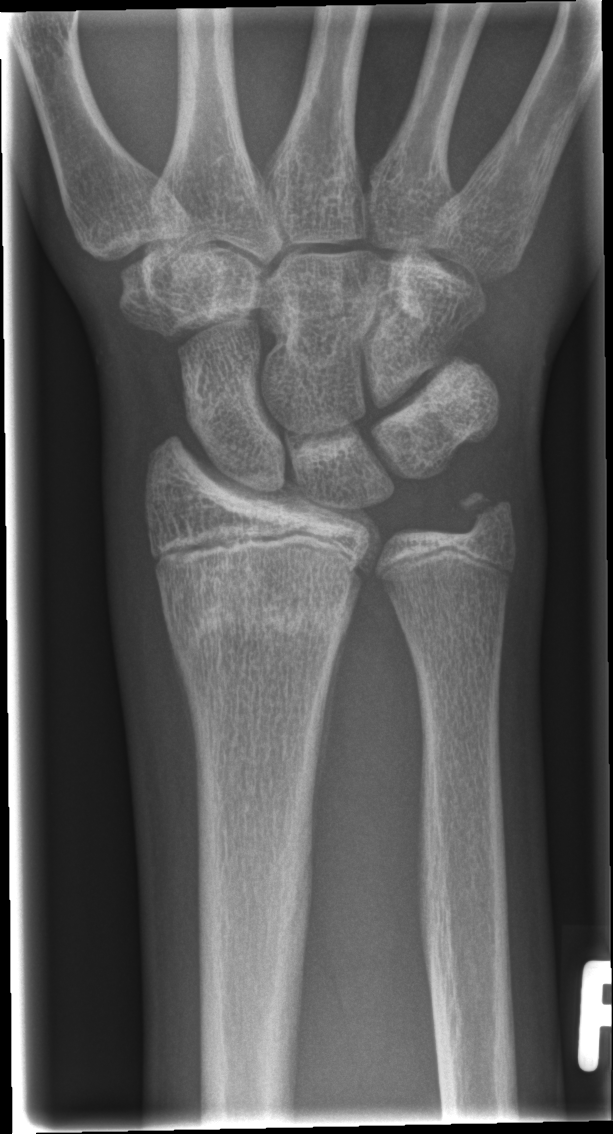

PA, right pediatric wrist radiograph, 15.3-year-old boy —
* Coordinates are [x1, y1, x2, y2] in image pixels.
* Fracture identified at (158, 561, 360, 661); (451, 480, 522, 542).
* Periosteal reaction: (310, 626, 347, 855), (165, 618, 197, 780).